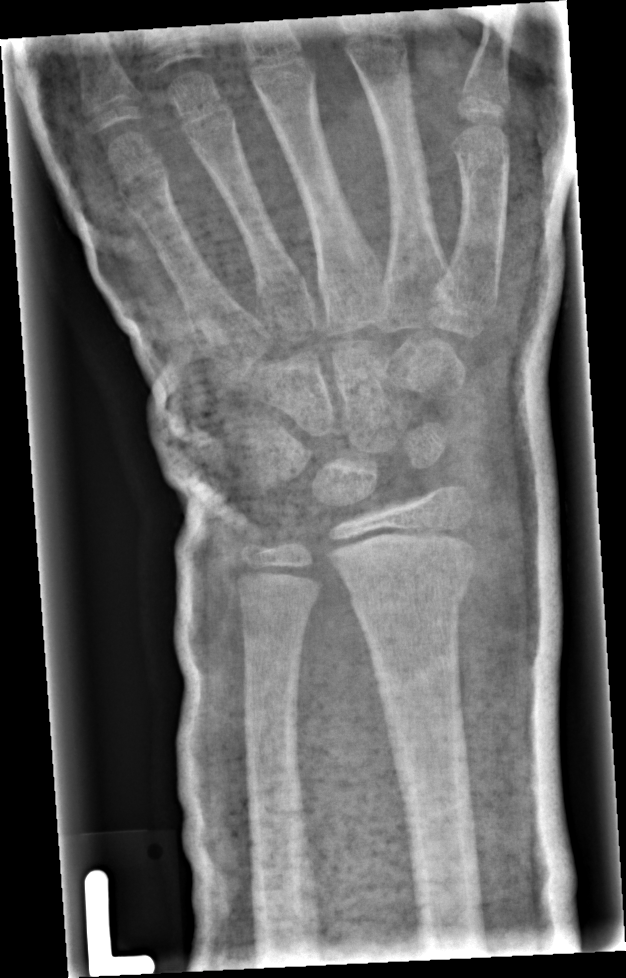

AP | left wrist X-ray | cast in situ | image width 90.1 mm —
Fracture: 340 561 477 630.